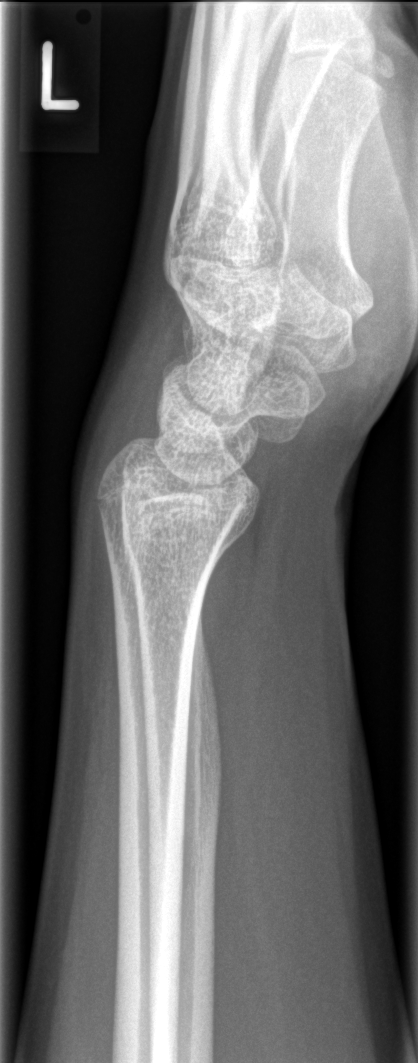 Lateral projection | left wrist X-ray | girl, 16.4 yo:
FINDINGS: Fx: none.